Rt plain radiograph of the wrist, frontal view, imaged through cast, Siemens — 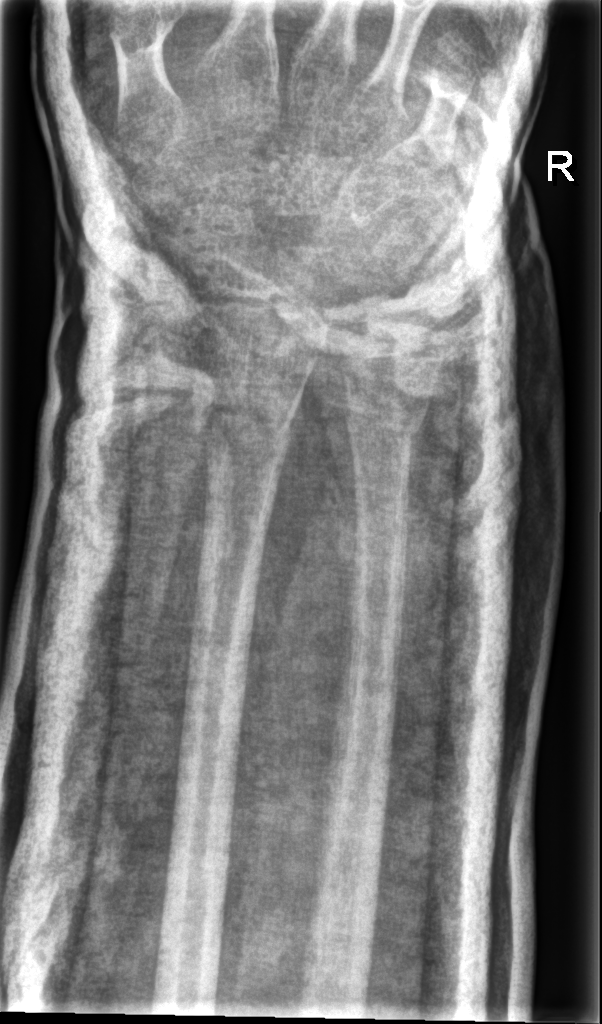

bone fracture = (left=194, top=389, right=303, bottom=466); (left=342, top=401, right=429, bottom=454)